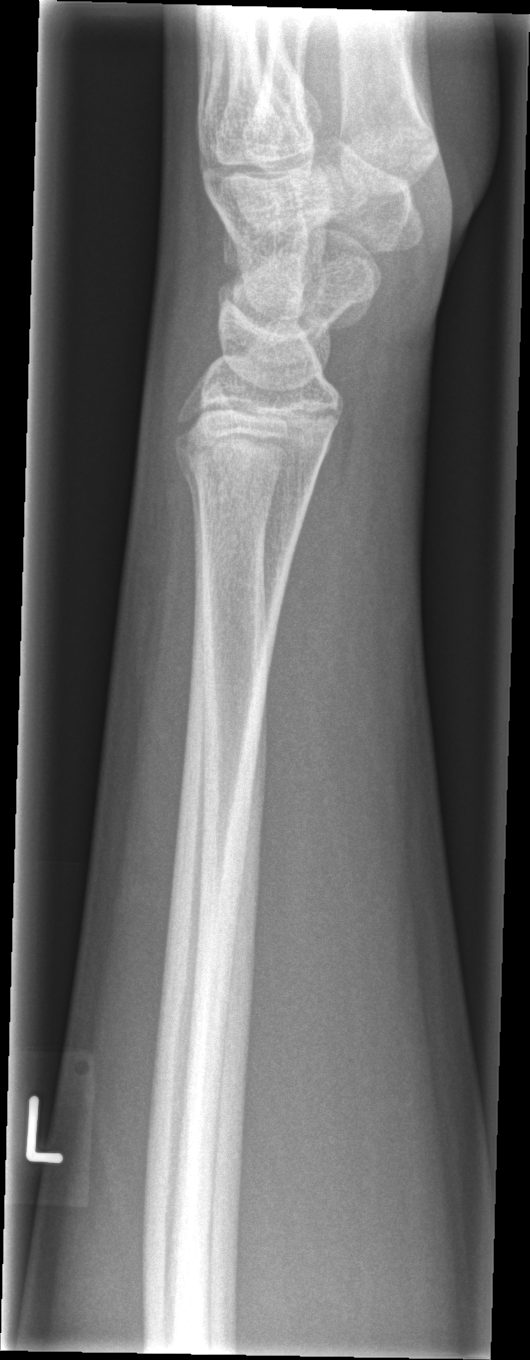

Lateral view, L wrist radiograph, 13.1y F
(boxes as x1,y1,x2,y2 (top-left / bottom-right, pixel units))
Fx = 1 @ (left=172, top=441, right=319, bottom=514)